Lateral view; Lt wrist XR; pediatric patient (boy, age 12.4); Siemens; image width 70.3 mm. 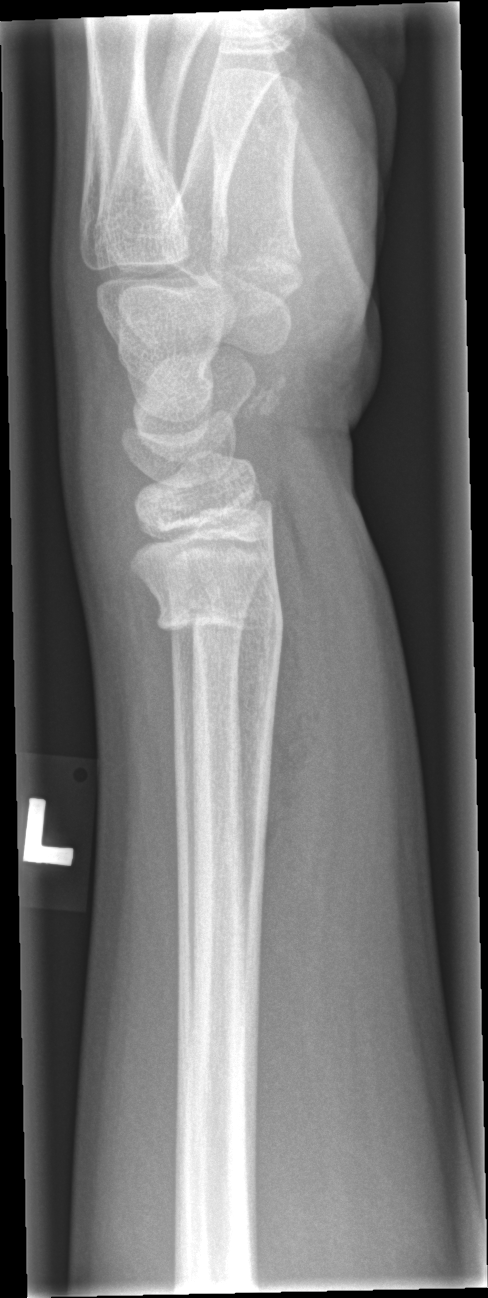 {"ao": "23r-M/2.1; 23u-E/7", "pronatorsign": "<261,507>-<340,932>", "fracture": "<148,582>-<289,662>"}